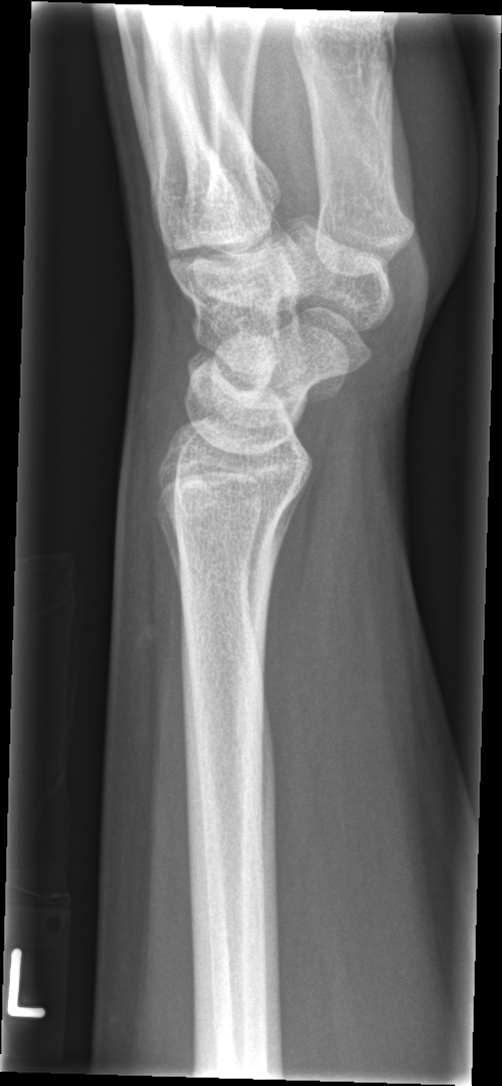
L wrist XR · lat view.
{"fracture": "none labeled"}